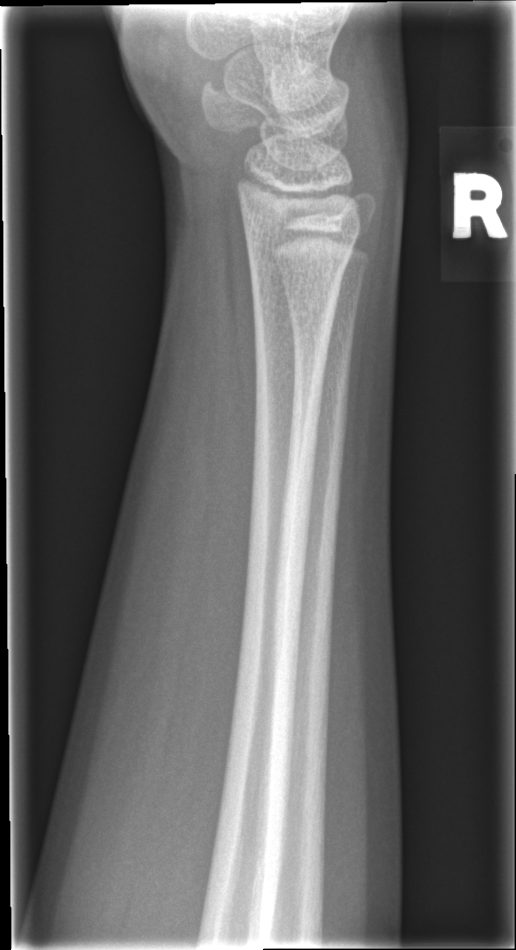
Right pediatric wrist radiograph, lat projection, 10.9y F:
- No fracture labeled.